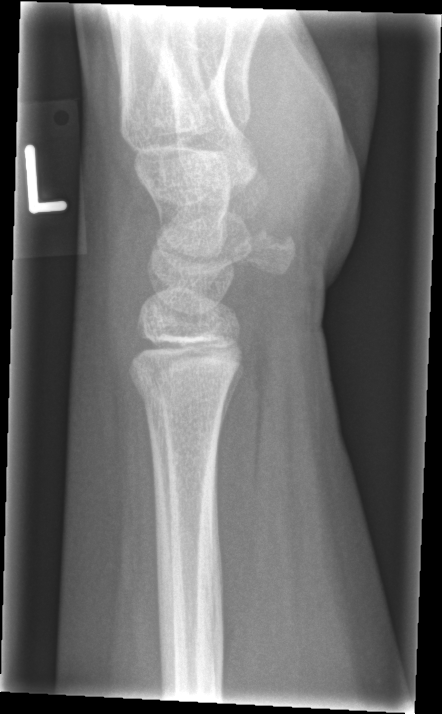 L pediatric wrist radiograph · lat projection · pediatric patient (female, age 9.2) · presentation radiograph · detector: Siemens.
Bounding boxes in image-pixel xyxy. Bone fracture identified at [x1=127, y1=364, x2=235, y2=424].